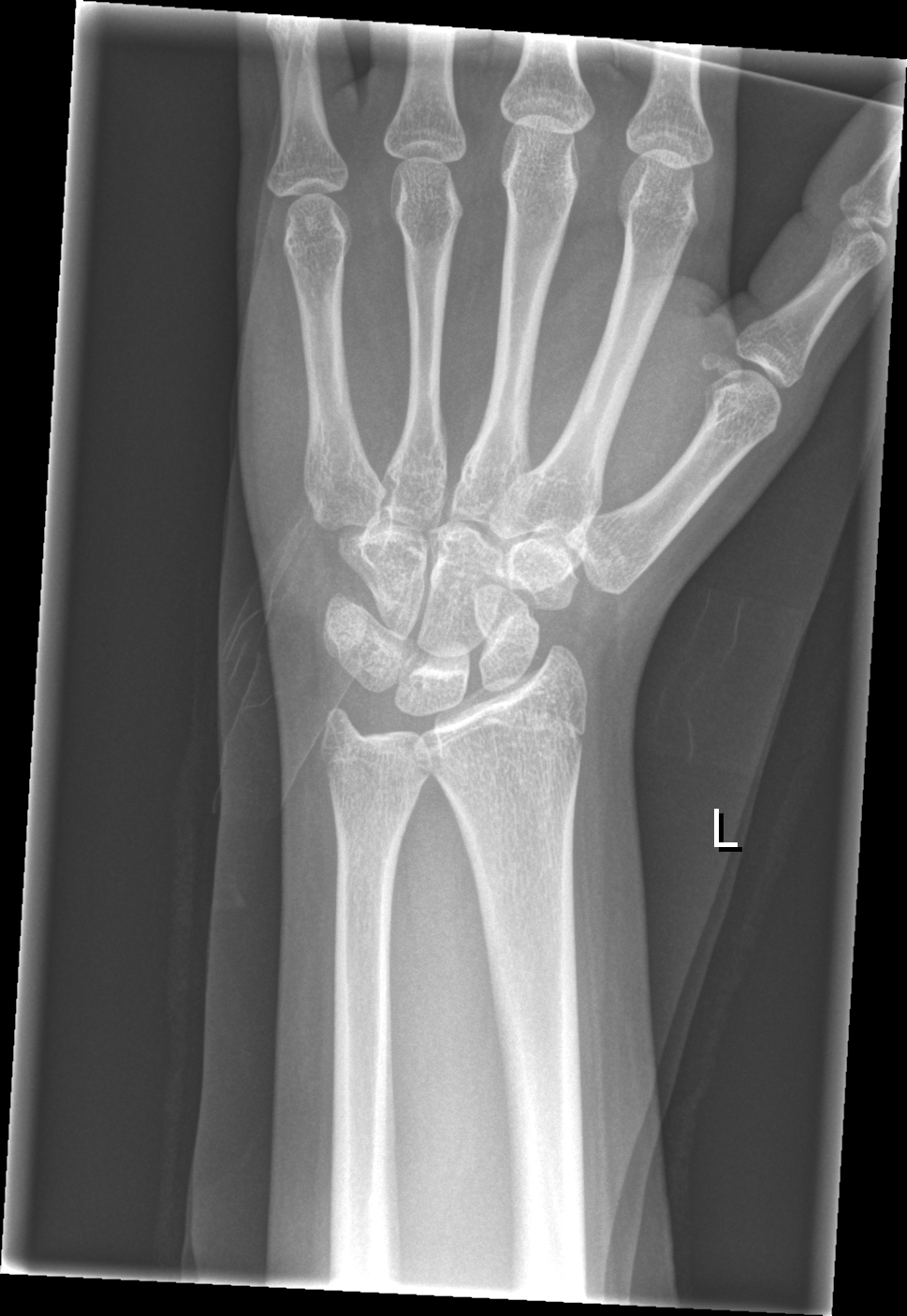 PA projection | left wrist XR | presentation radiograph
Q: Locate any fractures.
A: No fracture bounding box